Lat projection | Lt pediatric wrist radiograph | 13.1y M.
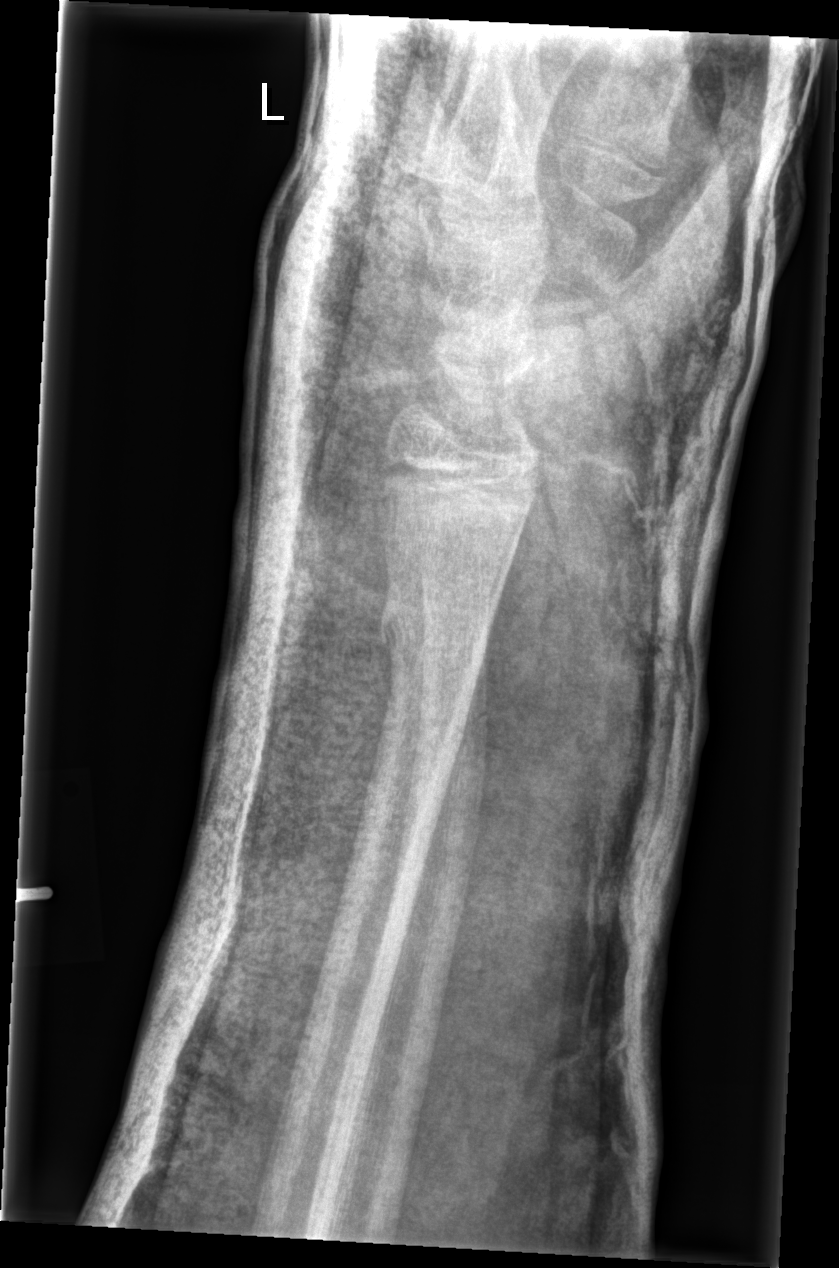

(bounding boxes in image-pixel xyxy)
fracture: 1 @ <373,592>-<495,669>
AO classification: 23r-M/2.1; 23u-M/3.1